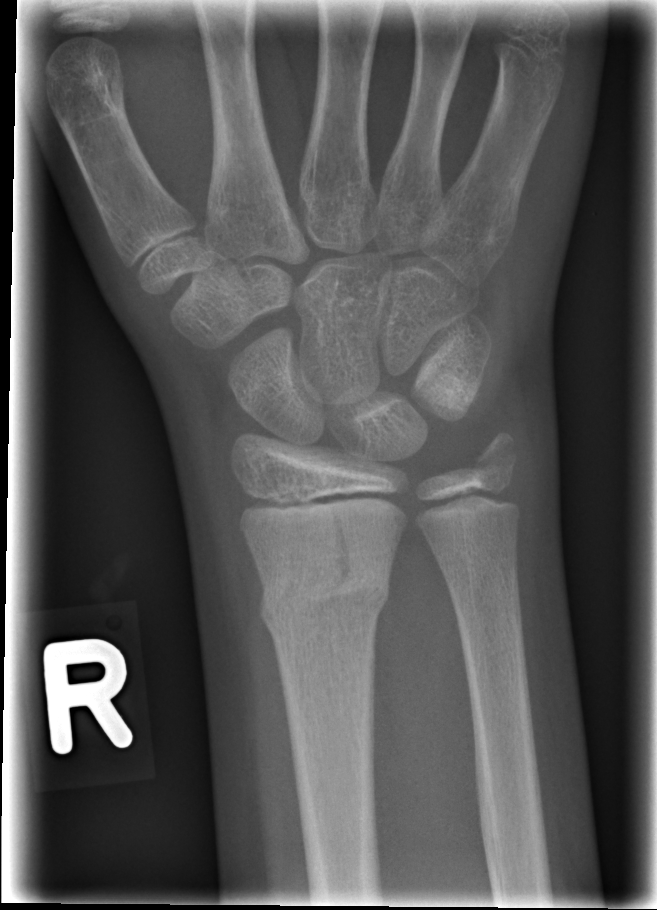 Posteroanterior projection · Rt plain radiograph of the wrist · 8.6y F · image 94.6 mm wide · 657x910:
{
  "fracture": "2 @ (left=252, top=549, right=396, bottom=650); (left=466, top=427, right=524, bottom=482)"
}